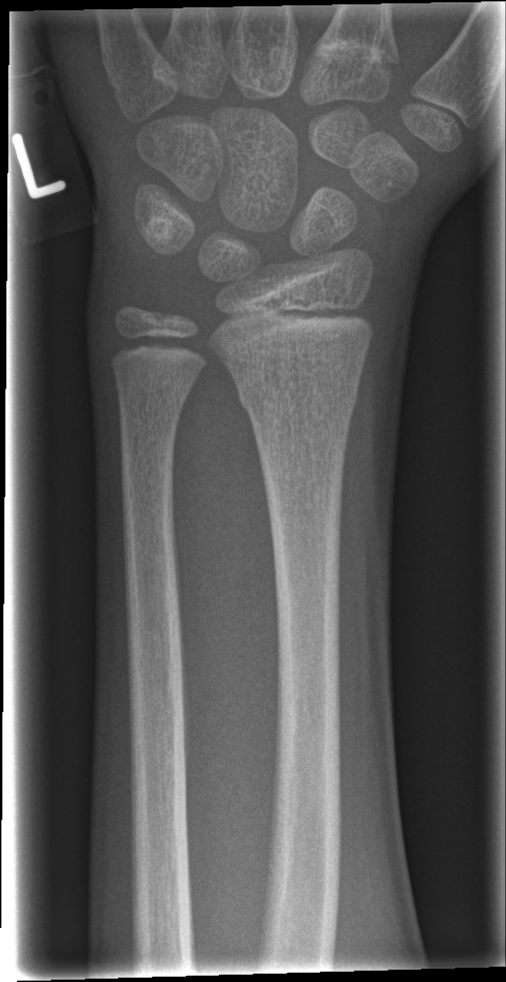
Posteroanterior view, Lt plain radiograph of the wrist, 506 by 982 pixels:
  # bounding boxes in image-pixel xyxy
  fracture: 1 @ [x1=232, y1=372, x2=364, y2=420]
  ao: 23r-M/2.1